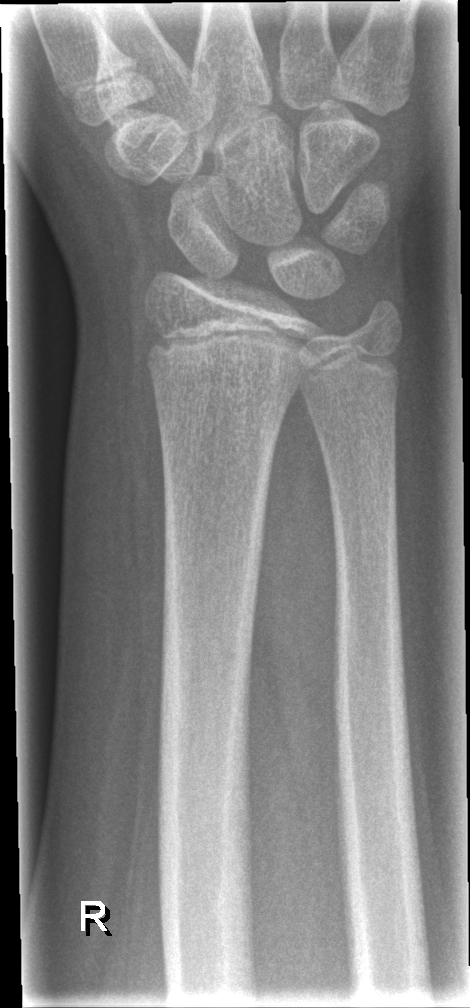

PA/AP view · right wrist XR.
fracture: none labeled